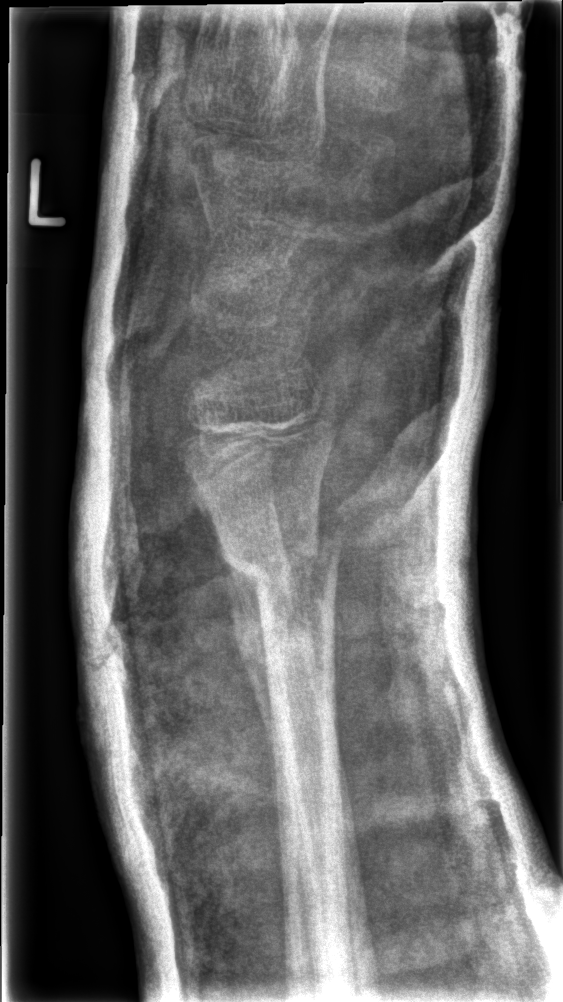

Lat | left wrist plain film | pediatric patient (boy, age 11.5) | follow-up study | cast present | detector: Siemens.
• Bounding boxes in image-pixel xyxy.
• Fracture: [x1=220, y1=515, x2=347, y2=597].